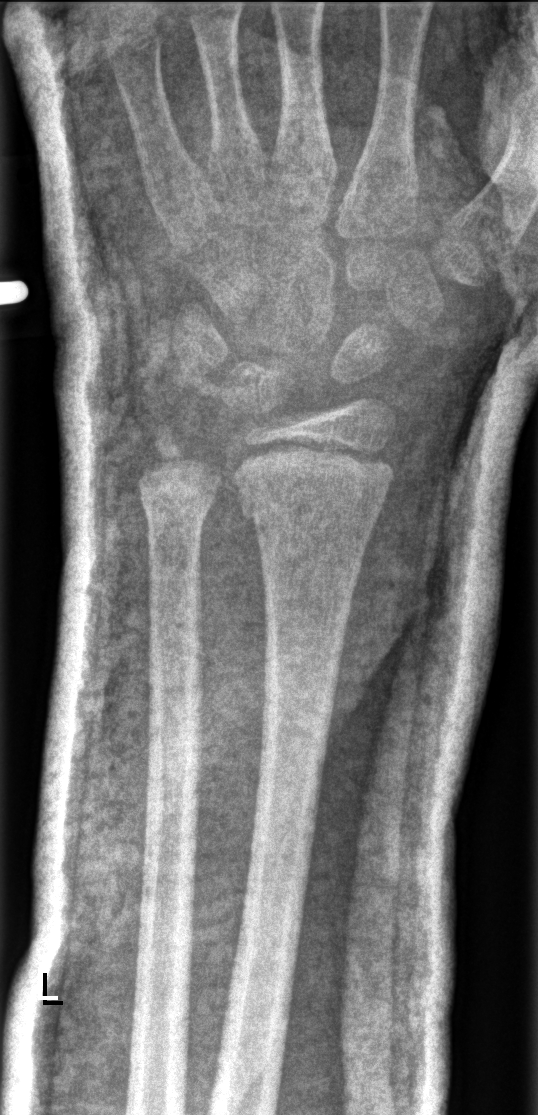 PA view | Lt wrist XR | follow-up | cast present:
{
  "_coords": "boxes as x1,y1,x2,y2 (top-left / bottom-right, pixel units)",
  "ao": "23r-E/2.1; 23u-M/2.1",
  "fracture": "[235, 452, 389, 546], [134, 471, 220, 531]"
}